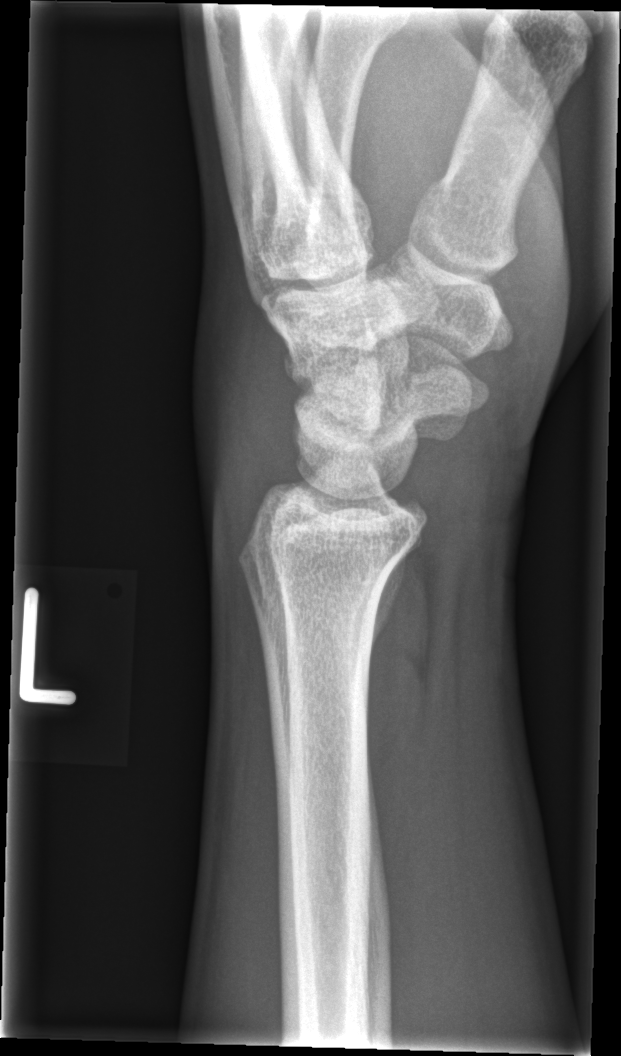
L wrist plain film | lateral | 17y M | detector: Siemens —
(coordinates are [x1, y1, x2, y2] in image pixels)
Q: Is there soft-tissue abnormality?
A: Soft tissue abnormality identified at 192 269 300 528
Q: What is the AO/OTA classification?
A: AO/OTA classification: 72B(b)
Q: Fracture present?
A: Fx present but not clearly seen in this view